Posteroanterior · Rt wrist radiograph · in cast · 654 by 1094 pixels — 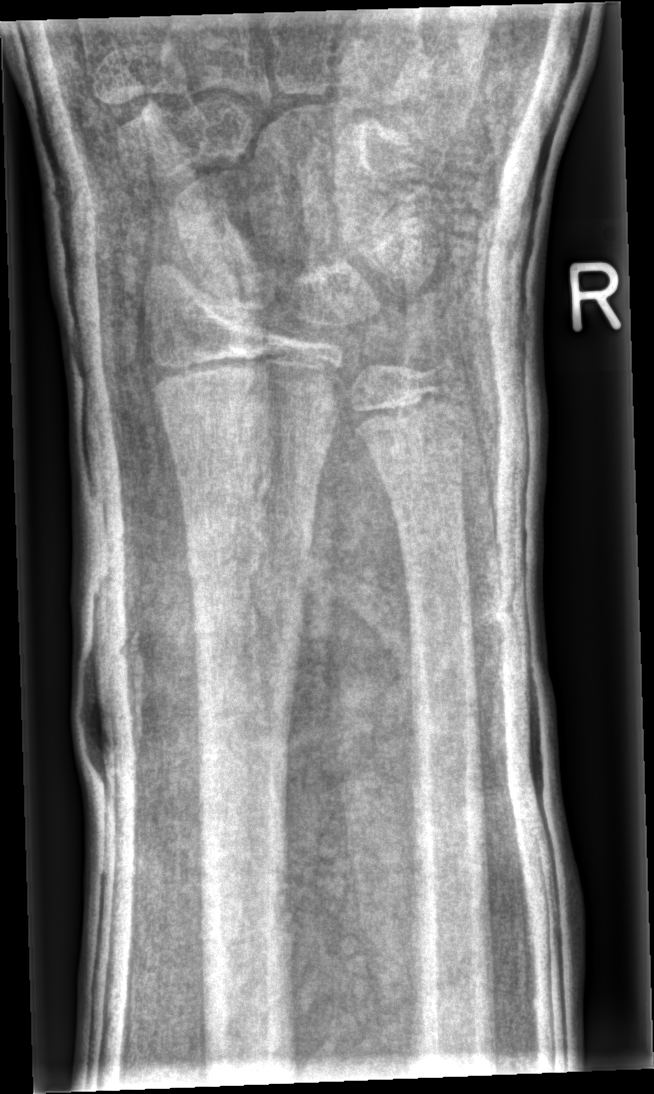

Fracture: [181, 491, 319, 589] [395, 332, 461, 383]